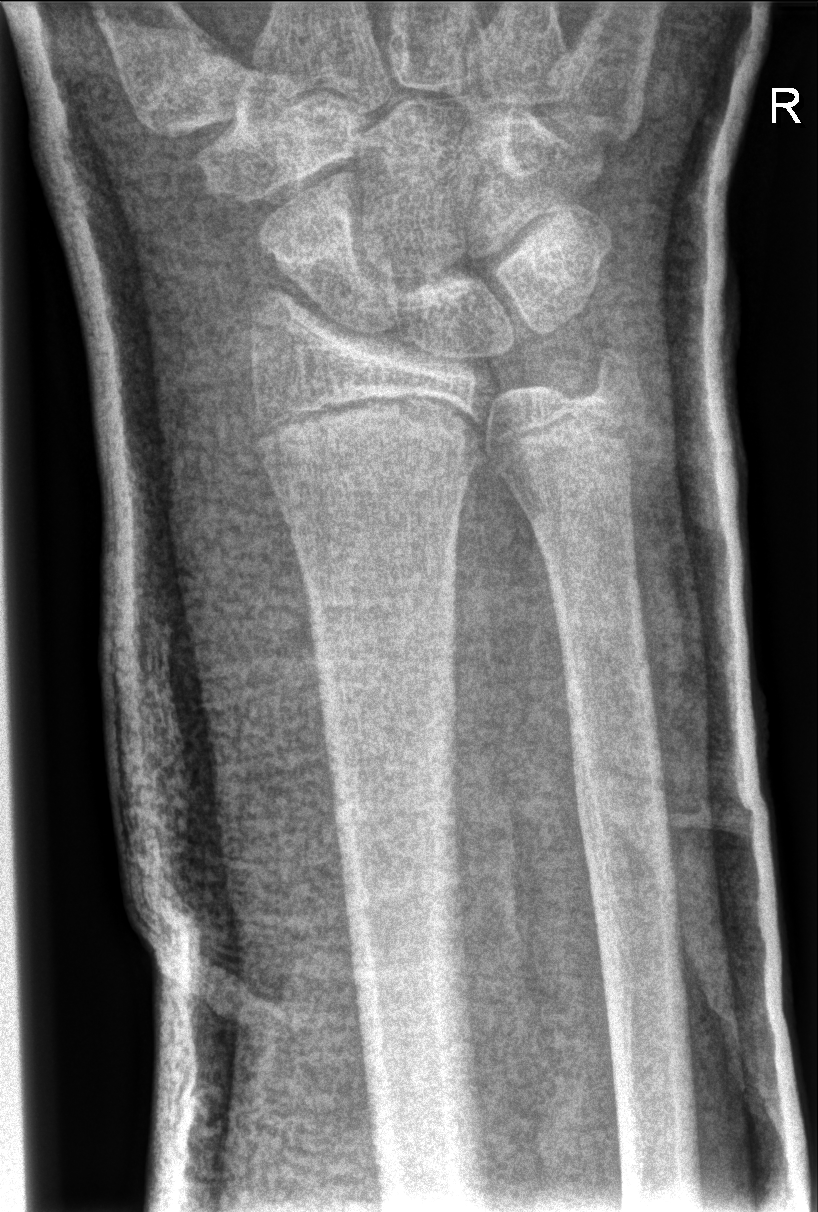

R plain radiograph of the wrist · AP · 15.2-year-old male · in cast —
Findings: AO/OTA classification: 23r-E/2.1; 23u-E/7. Fx present but not clearly seen in this view.